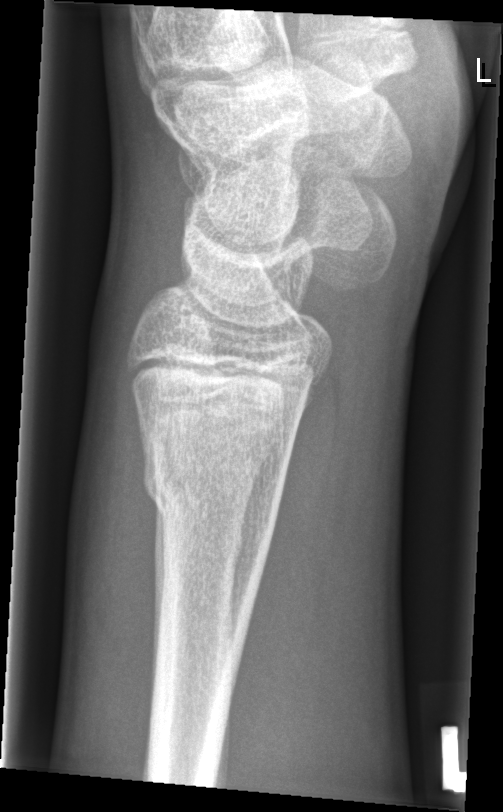 Left wrist plain film | lateral projection | age 14.6 y, boy | presentation radiograph —
Q: Fracture present?
A: One Fx at (140, 445, 285, 511)